Lateral projection, right wrist XR, 45.5 mm image width. 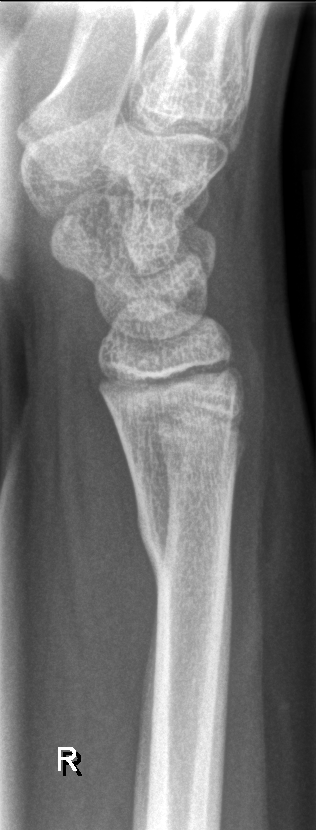
AO code = 23r-M/2.1
Fx = 1 @ 134 490 234 583